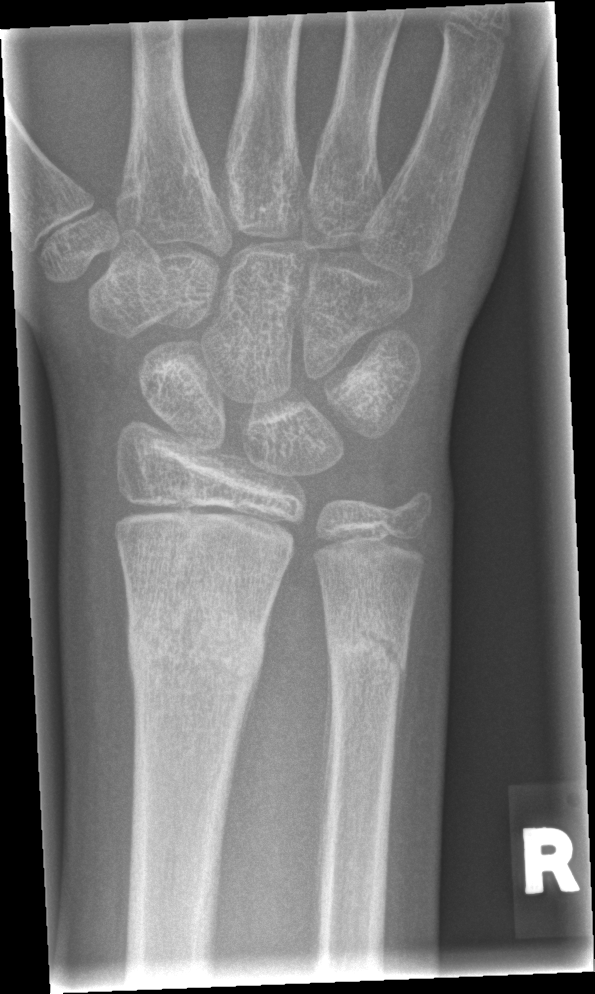
PA, R plain radiograph of the wrist, 595x994
Fx = 2 @ <123,590>-<269,703> <319,617>-<415,692>
Periosteal thickening = <320,646>-<336,894> <235,666>-<263,763> <392,658>-<406,762> <262,601>-<274,650>